R wrist X-ray · AP · follow-up study · imaged through cast · image 105.1 mm wide: 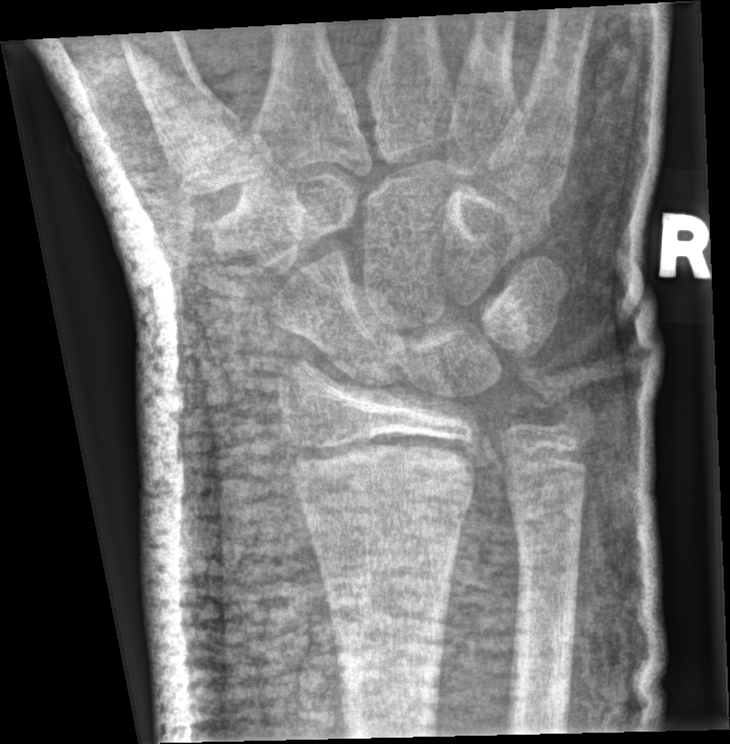 Fx = present but not clearly seen in this view
AO code = 23r-E/1; 23u-E/7